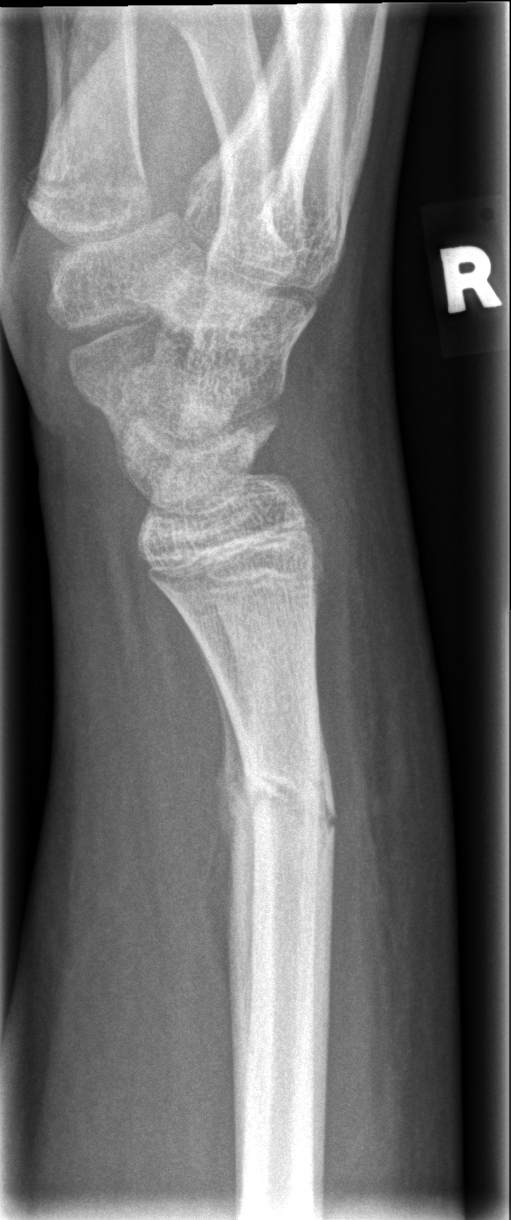

Right wrist pediatric wrist radiograph · lat · male, 13.8 yo —
ao: 23r-M/3.1; 23u-M/2.1
osteopenia: present
periostealreaction: (left=183, top=619, right=247, bottom=883)
fracture: 1 @ (left=236, top=747, right=339, bottom=856)